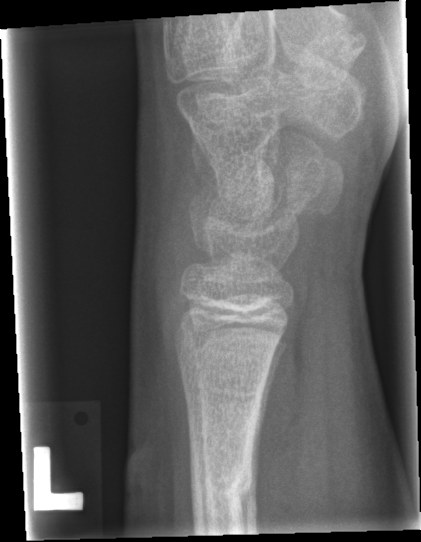 Left wrist plain radiograph of the wrist, lateral, age 9.3 y, girl —
Boxes as x1,y1,x2,y2 (top-left / bottom-right, pixel units).
AO code 23-M/2.1.
Fx: <189,463>-<255,515>.